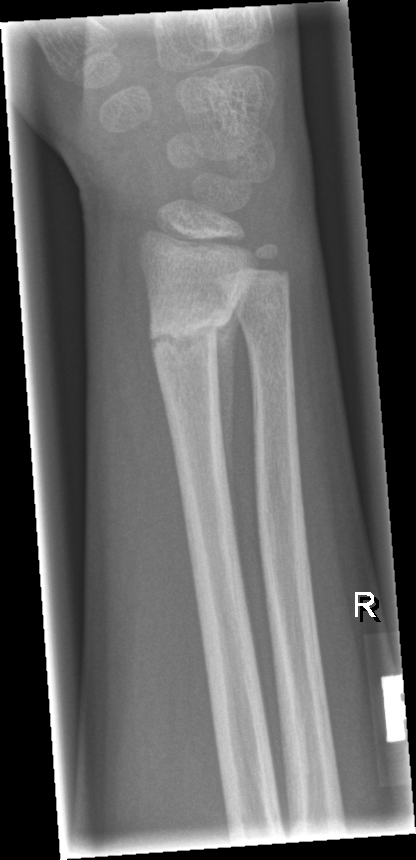
Oblique projection · R wrist plain film · 7.9y F · follow-up study · Siemens —
• Osteopenic.
• Periosteal new bone identified at [x1=212, y1=273, x2=257, y2=565].
• One bone fracture at [x1=148, y1=290, x2=233, y2=361].
• Fracture classified AO/OTA 23r-M/3.1.